Left wrist XR | lat view | Siemens

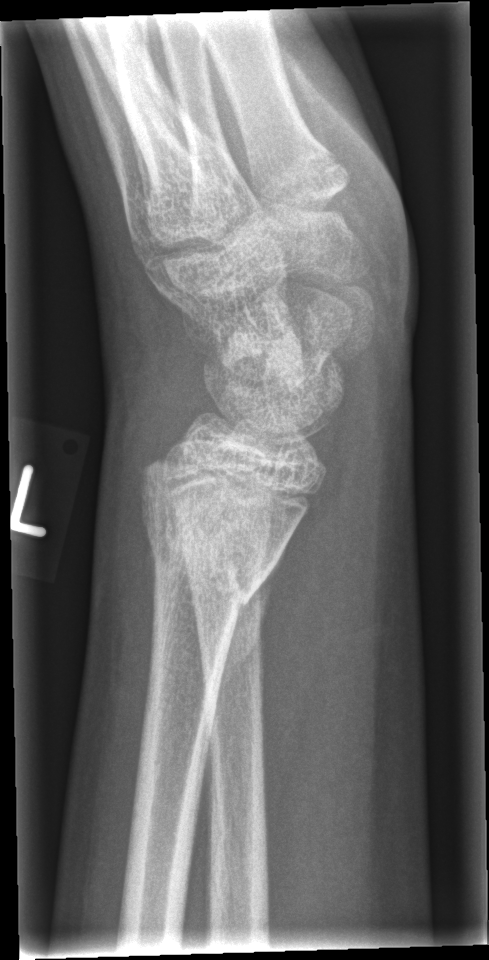 FINDINGS — Two focal bone lesions at (left=267, top=330, right=304, bottom=393) (left=222, top=330, right=266, bottom=371). Fracture: (left=133, top=459, right=310, bottom=613). Reduced bone mineral density.